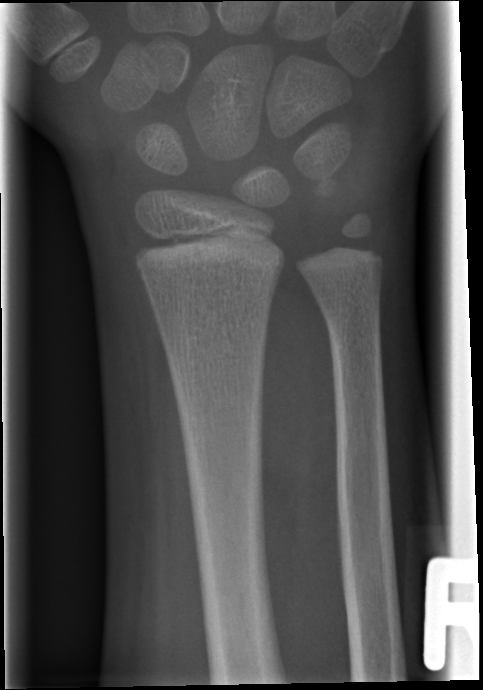 Right wrist radiograph · posteroanterior —
Fx = none labeled